Left wrist XR, lateral view. 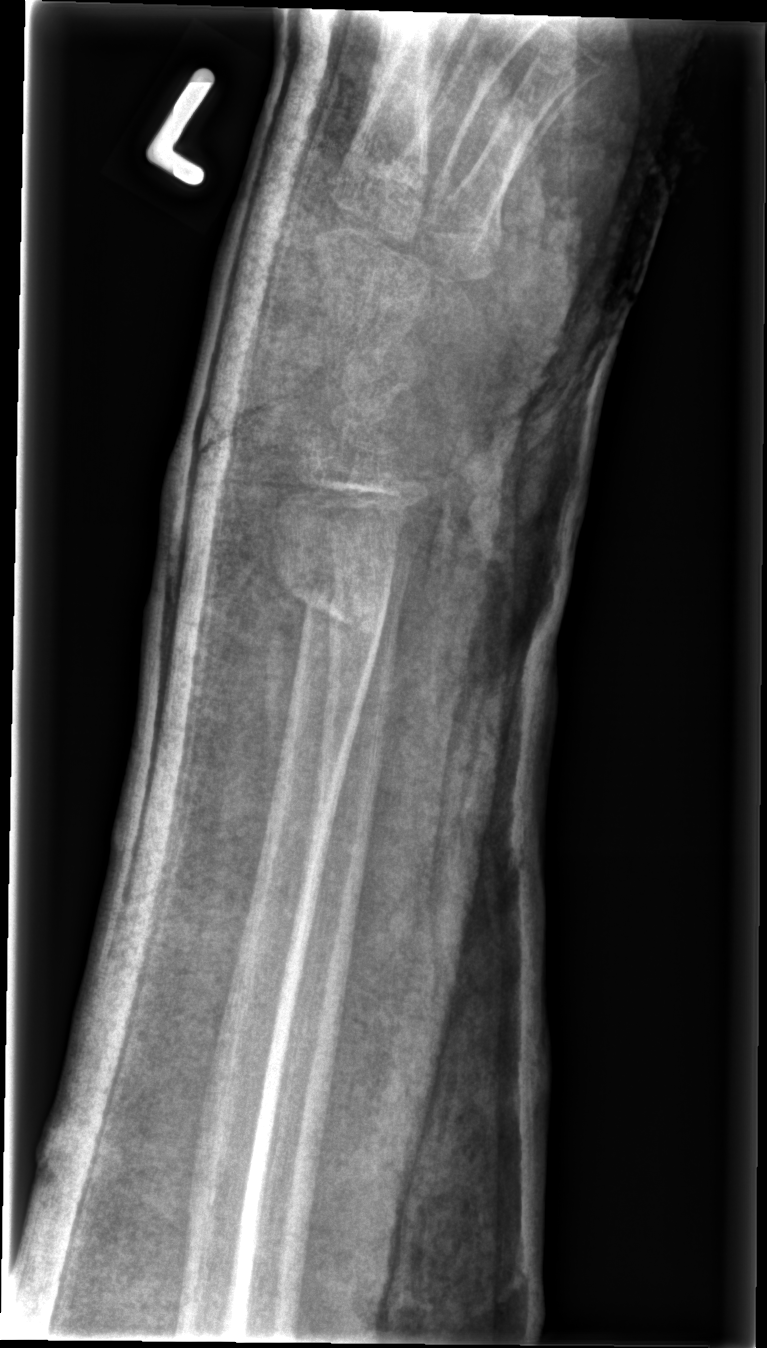

Findings: Periosteal thickening — <258,563>-<308,873>. Fracture classified AO/OTA 23-M/2.1. Fx: <271,546>-<393,656>.